Posteroanterior view, right wrist radiograph, age 11.3 y, boy, cast present

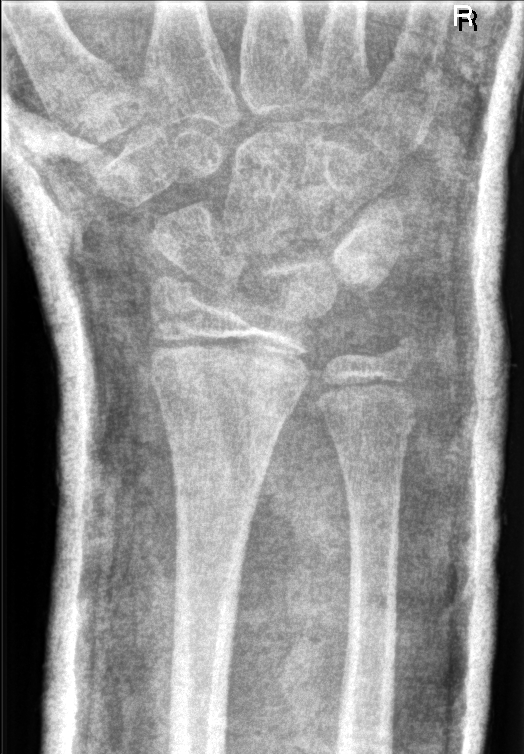
AO code = 23r-E/2.1; 23u-E/7
Fx = bbox(154, 334, 309, 420), bbox(383, 326, 428, 371)